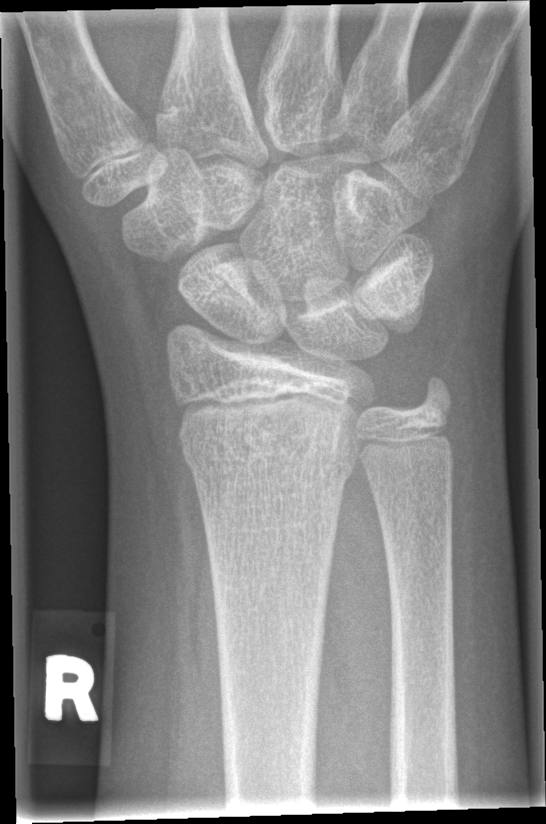
Frontal; R wrist XR; 10.3-year-old female
Fx: [x1=178, y1=402, x2=358, y2=495].